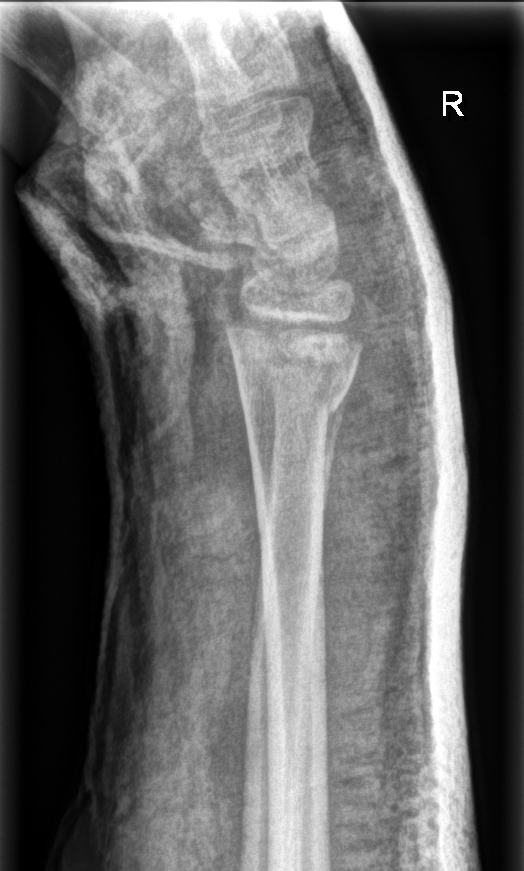

Right wrist plain film | lateral | 9.8-year-old female | image 75.5 mm wide | 524x871 —
Fx — (222, 313, 364, 418).